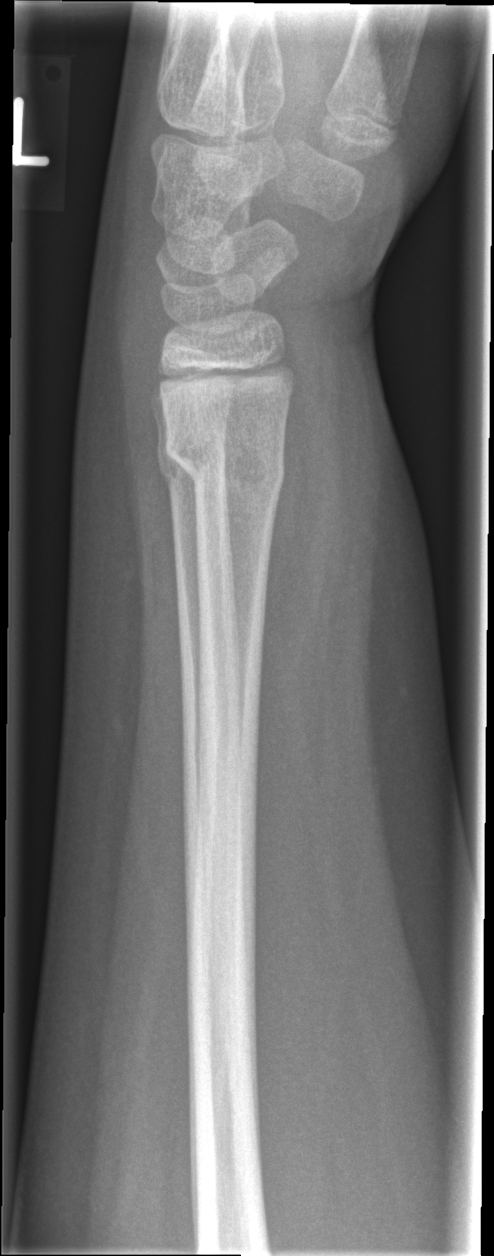
Lateral, left wrist plain film, presentation radiograph, detector: Siemens, 494 by 1256 pixels
* Bone fracture: (161, 430, 288, 499), (154, 434, 228, 486).
* AO code 23-M/2.1.
* Pronator quadratus fat-pad sign: (252, 336, 346, 721).